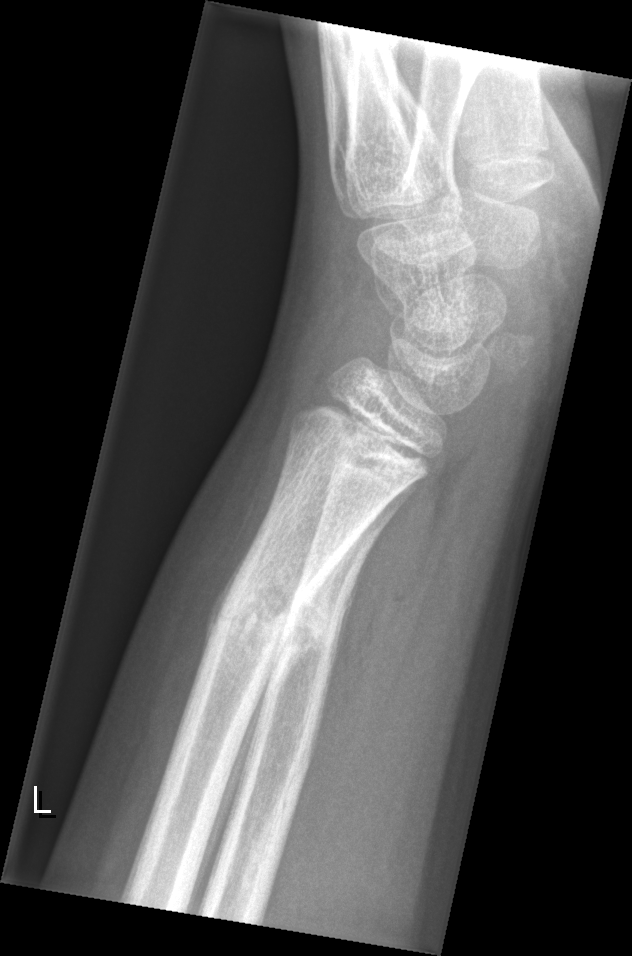 Lt wrist plain film, lat, 10.2y M, follow-up, 91.0 mm image width:
FINDINGS: AO code 23-M/2.1. Fx: 202,572,325,670.